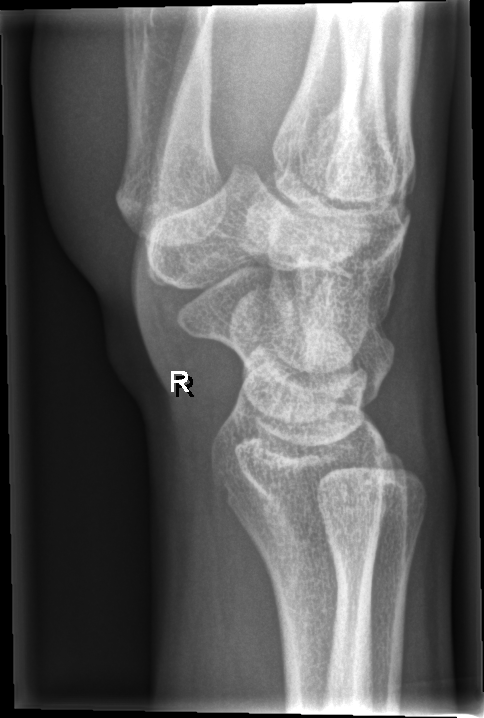
Lat, R wrist X-ray
Fx: none.